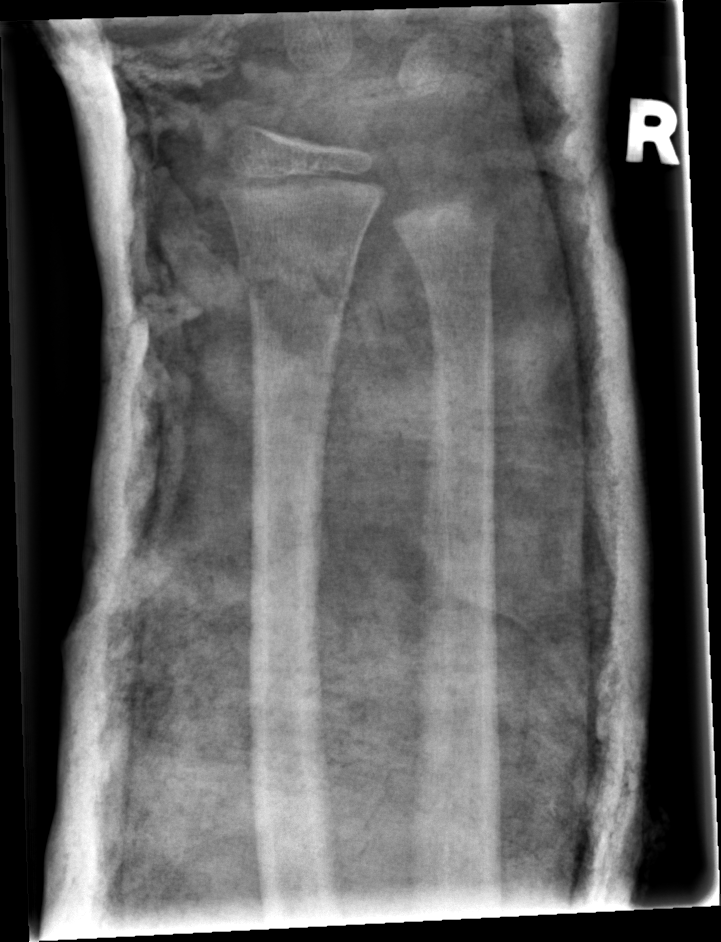
Right wrist XR | PA/AP projection | boy, 6.4 yo | imaged through cast | 721 by 942 pixels —
(pixel coordinates, top-left origin, xyxy)
Q: What is the AO/OTA classification?
A: AO/OTA classification: 23r-M/3.1; 23u-M/2.1
Q: Any fracture seen?
A: One bone fracture at [x1=235, y1=248, x2=358, y2=312]